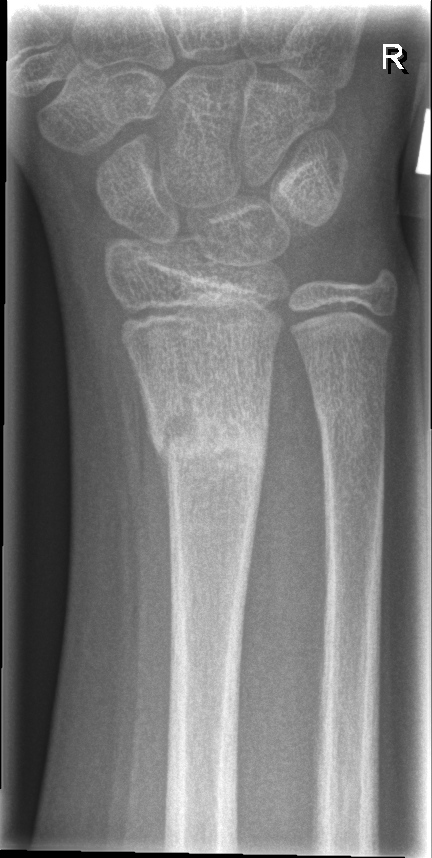 PA/AP view; right pediatric wrist radiograph; 10.1-year-old girl:
Q: Bone density?
A: Osteopenia
Q: AO code?
A: AO/OTA classification: 23-M/2.1
Q: Any fracture seen?
A: Fx — (left=146, top=377, right=272, bottom=488) (left=312, top=385, right=390, bottom=436)